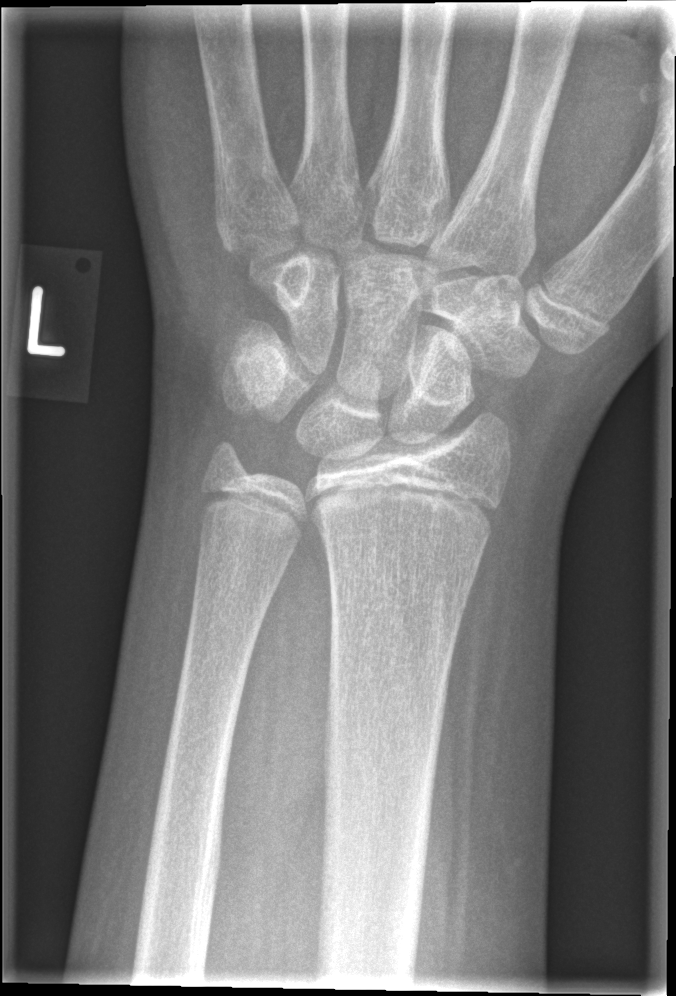 Lt pediatric wrist radiograph · AP projection —
- No Fx annotated.